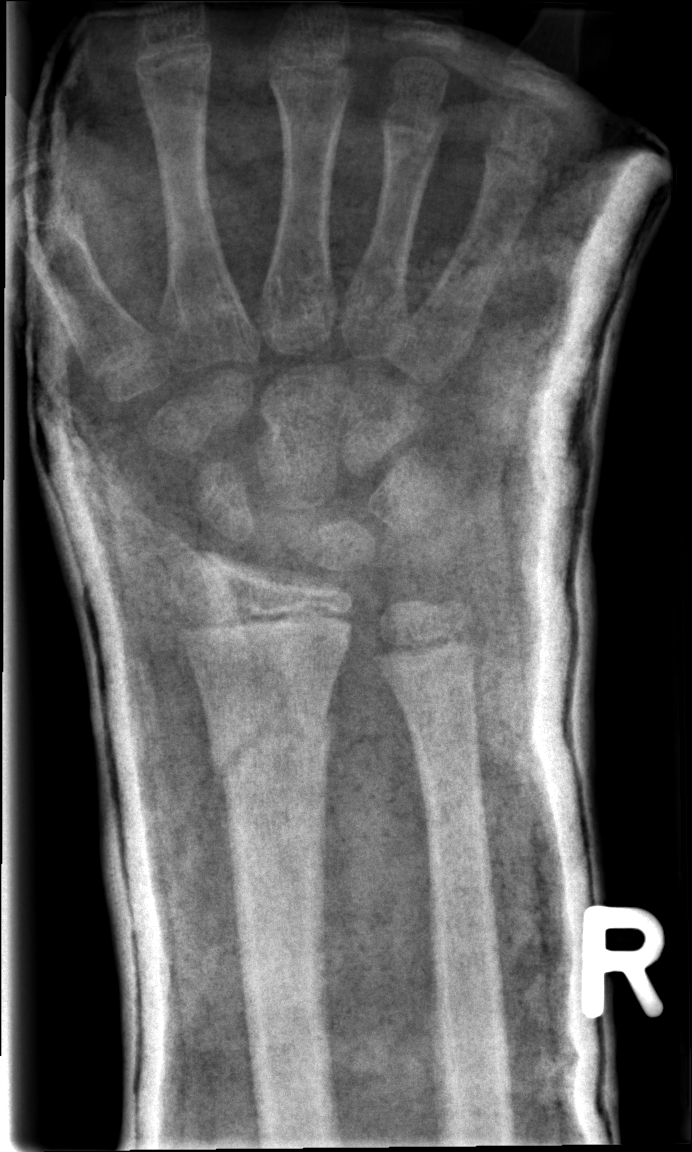
Frontal · R wrist XR · age 9.5 y, male · imaged through cast:
(coordinates are [x1, y1, x2, y2] in image pixels)
Q: AO code?
A: AO code 23r-M/3.1
Q: Any fracture seen?
A: Bone fracture: <208,700>-<335,790>